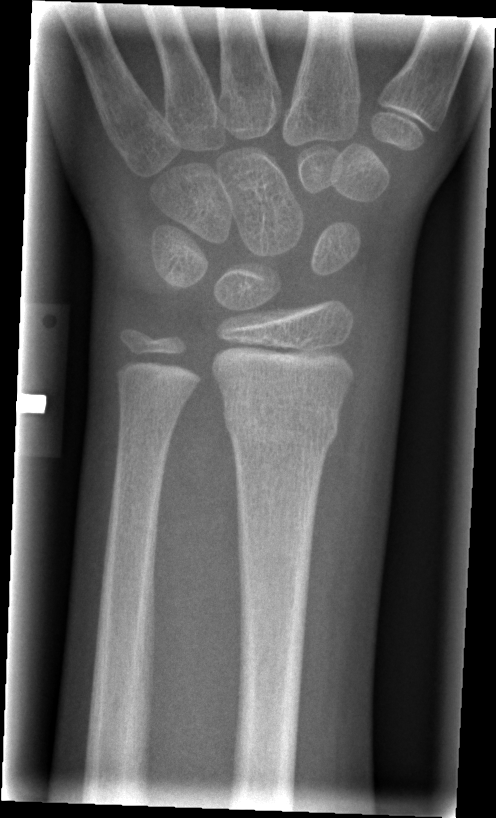 Left wrist plain film · AP projection · 6y F · presentation radiograph:
Pixel coordinates, top-left origin, xyxy.
Fracture classified AO/OTA 23r-M/2.1.
One bone fracture at (left=220, top=394, right=343, bottom=451).